Posteroanterior projection, left wrist plain film: 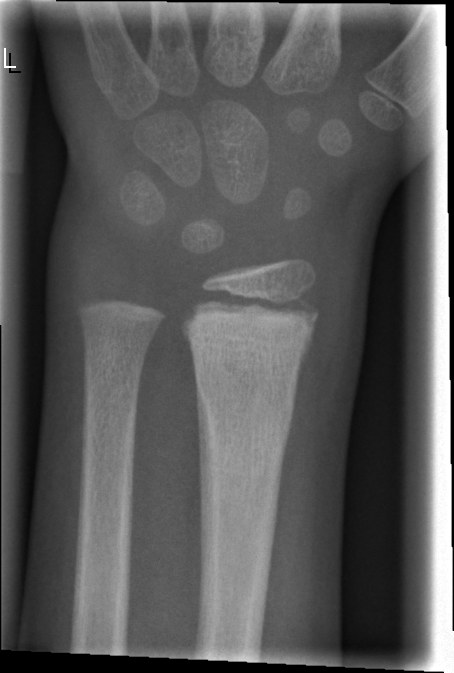 Bone fracture identified at (190, 382, 300, 477), (177, 287, 324, 356).
Fracture classified AO/OTA 23r-E/2.1; 23r-M/2.1.